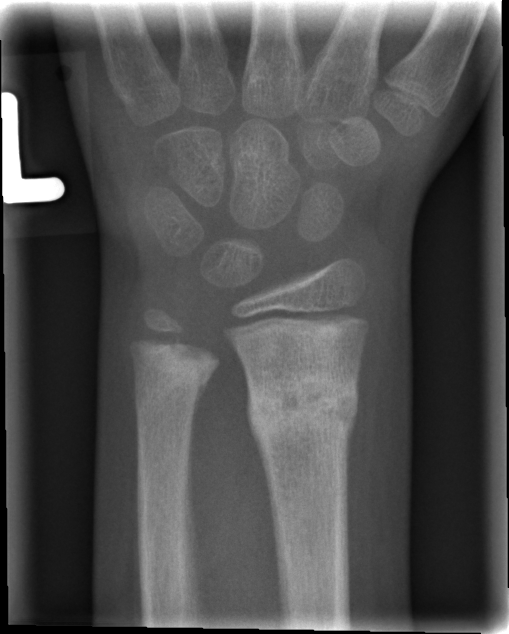
Left wrist plain radiograph of the wrist | frontal | female, 5.6 yo
FINDINGS: (bounding boxes in image-pixel xyxy) Fracture: (244, 365, 360, 448); (127, 339, 214, 411).